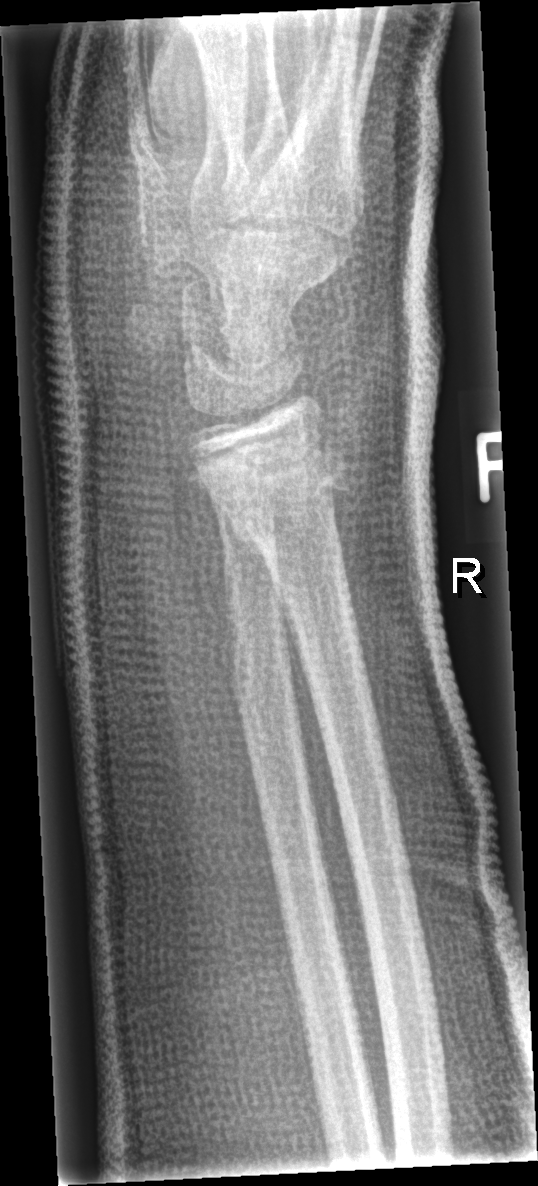

Lateral projection; R wrist XR; 11.4-year-old female:
- Fx — <206,439>-<355,550>.
- AO/OTA classification: 23r-M/3.1; 23u-E/7.